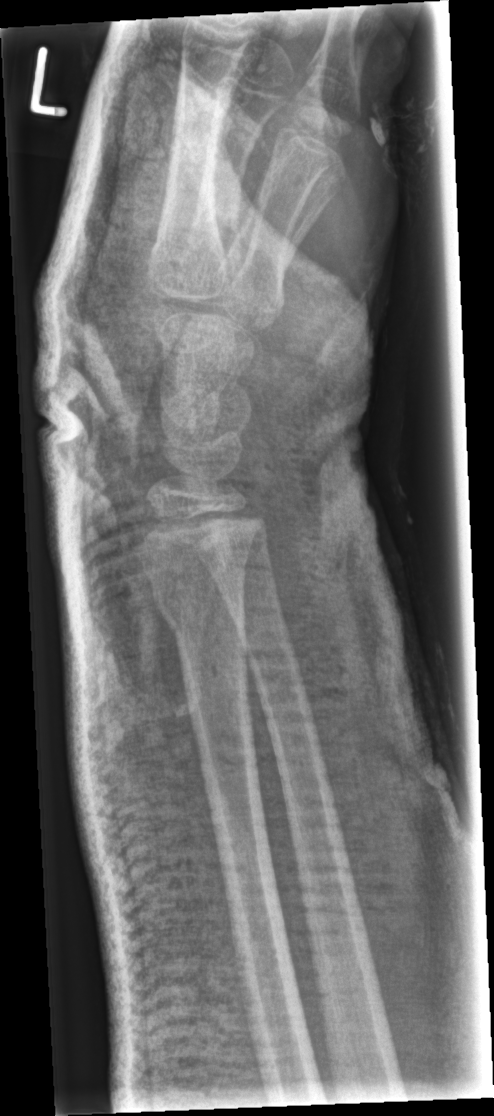

Lat projection · Lt wrist radiograph · 7.1y F · imaged through cast · image size 494x1116:
Q: Locate any fractures.
A: Fracture — bbox(145, 587, 250, 639)